Right pediatric wrist radiograph | PA/AP view: 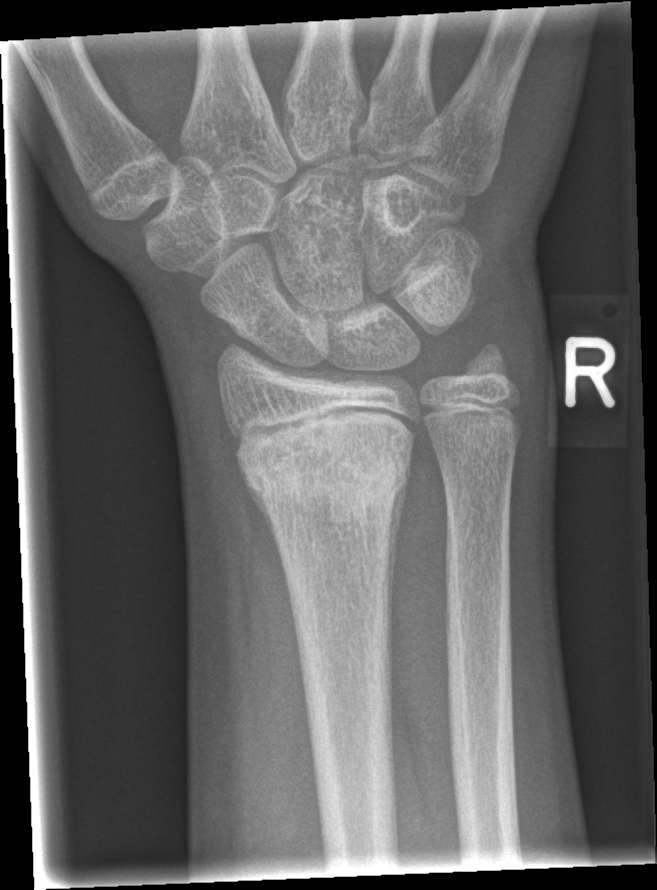

Coordinates are [x1, y1, x2, y2] in image pixels.
Periosteal reaction: 387,456,413,708 | 236,460,286,584.
Bone fracture identified at 235,413,415,525.